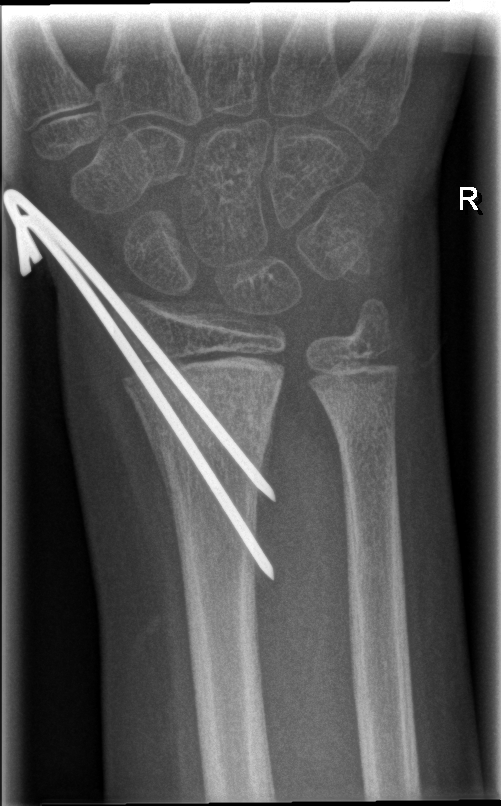

Frontal projection | Rt pediatric wrist radiograph | boy, 10.4 yo | image size 501x806:
Hardware: [x1=0, y1=183, x2=279, y2=583].
Two fractures at [x1=129, y1=370, x2=290, y2=468], [x1=321, y1=381, x2=403, y2=442].